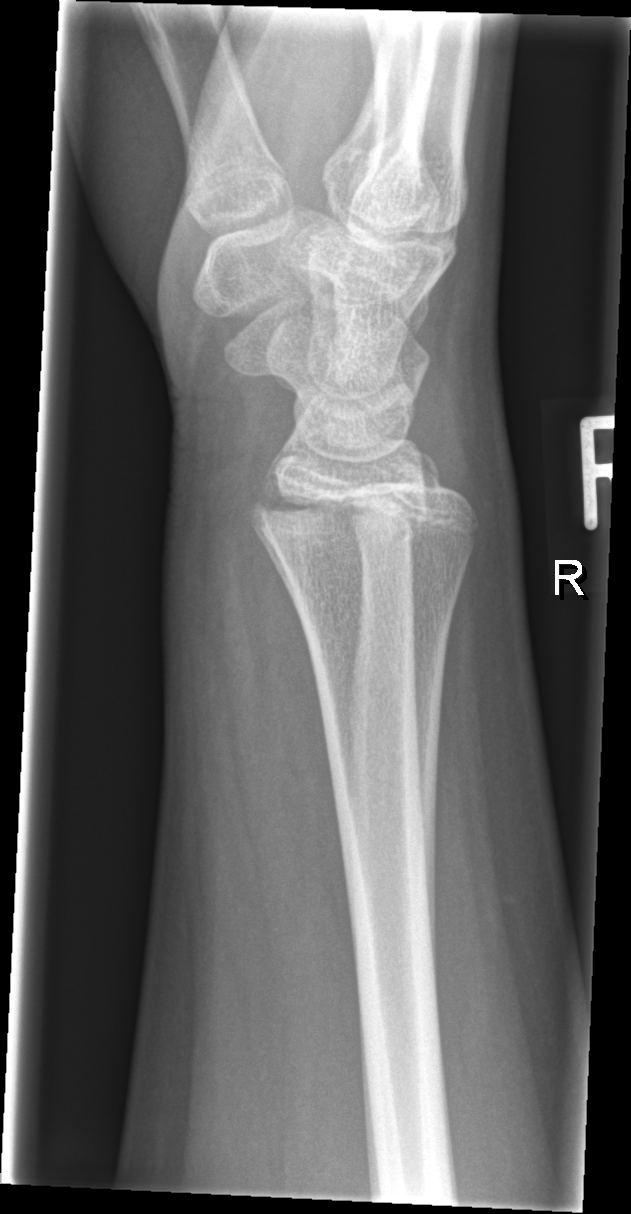 Rt wrist radiograph; lateral view; age 16.1 y, male; 631 x 1214 px.
(coordinates are [x1, y1, x2, y2] in image pixels)
Q: Pronator fat-pad sign?
A: Pronator sign: (240, 535, 356, 976)
Q: Is there soft-tissue abnormality?
A: Soft tissue abnormality: (175, 475, 354, 998)
Q: Is there a fracture?
A: One bone fracture at (244, 477, 449, 570)
Q: What is the AO/OTA classification?
A: AO/OTA classification: 23r-E/2.1; 23u-E/7